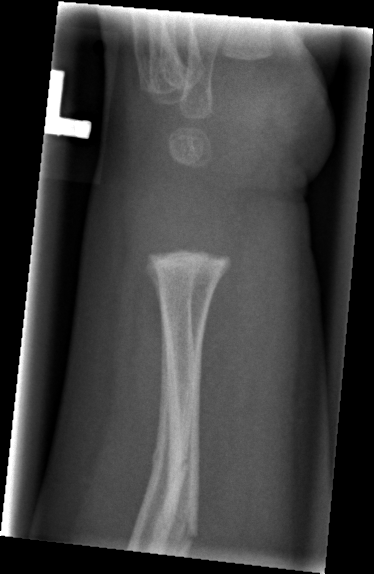 Left plain radiograph of the wrist · lateral · 1.2-year-old female · initial study · 374 by 574 pixels:
(pixel coordinates, top-left origin, xyxy)
Bone fracture = [156, 503, 211, 550], [147, 443, 196, 484]
AO classification = 22-D/2.1